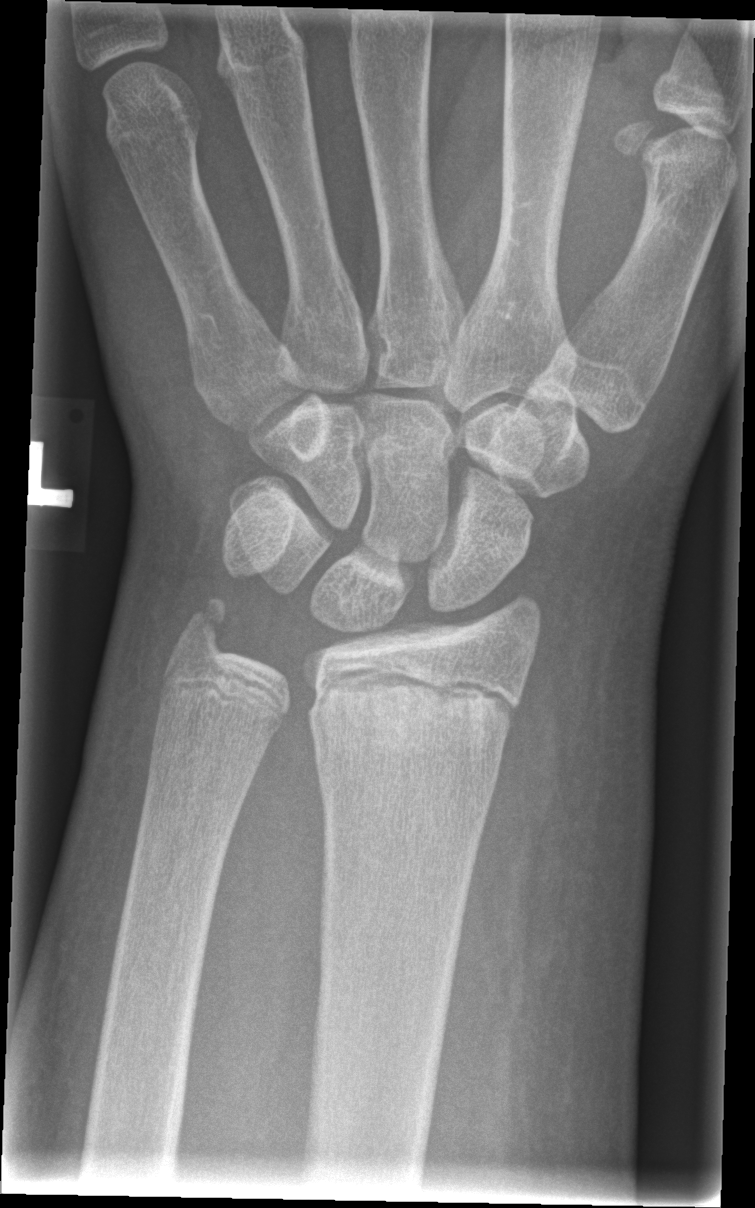 Lt wrist X-ray · posteroanterior · pediatric patient (male, age 15.6)
Q: Is there a fracture?
A: Two Fx at <307,664>-<520,753> <172,590>-<239,665>